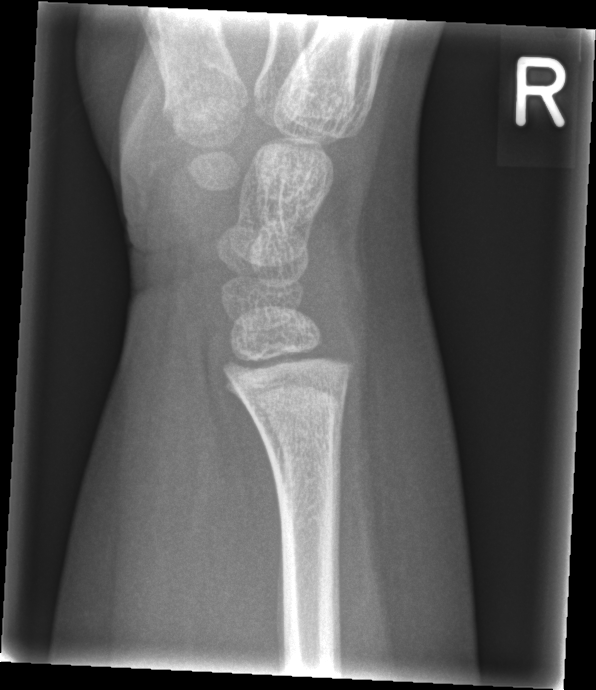 Lat, right wrist radiograph, male, 7 yo, initial study
- No fracture bounding box.